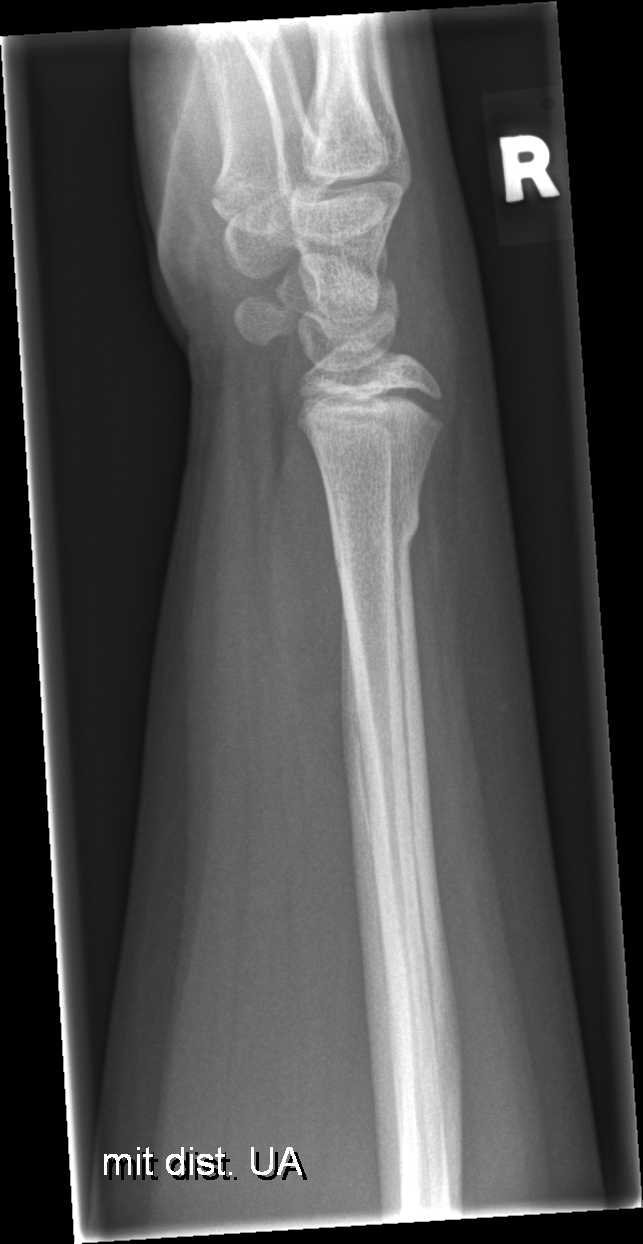 R wrist radiograph; lateral projection; age 9.6 y, female —
AO code: 23r-M/2.1
Bone fracture: 328,487,425,570
Pronator quadratus fat-pad sign: 277,428,352,783